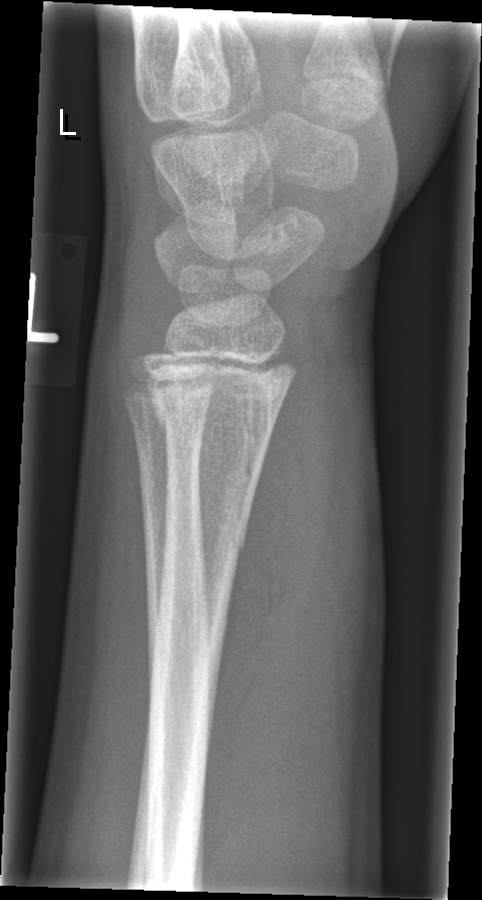

Lateral projection, left wrist X-ray
  # boxes as x1,y1,x2,y2 (top-left / bottom-right, pixel units)
  pronatorsign: (215, 382, 326, 746)
  fracture: 1 @ (149, 393, 280, 566)